L pediatric wrist radiograph; frontal projection; detector: Siemens; 109.4 mm image width —
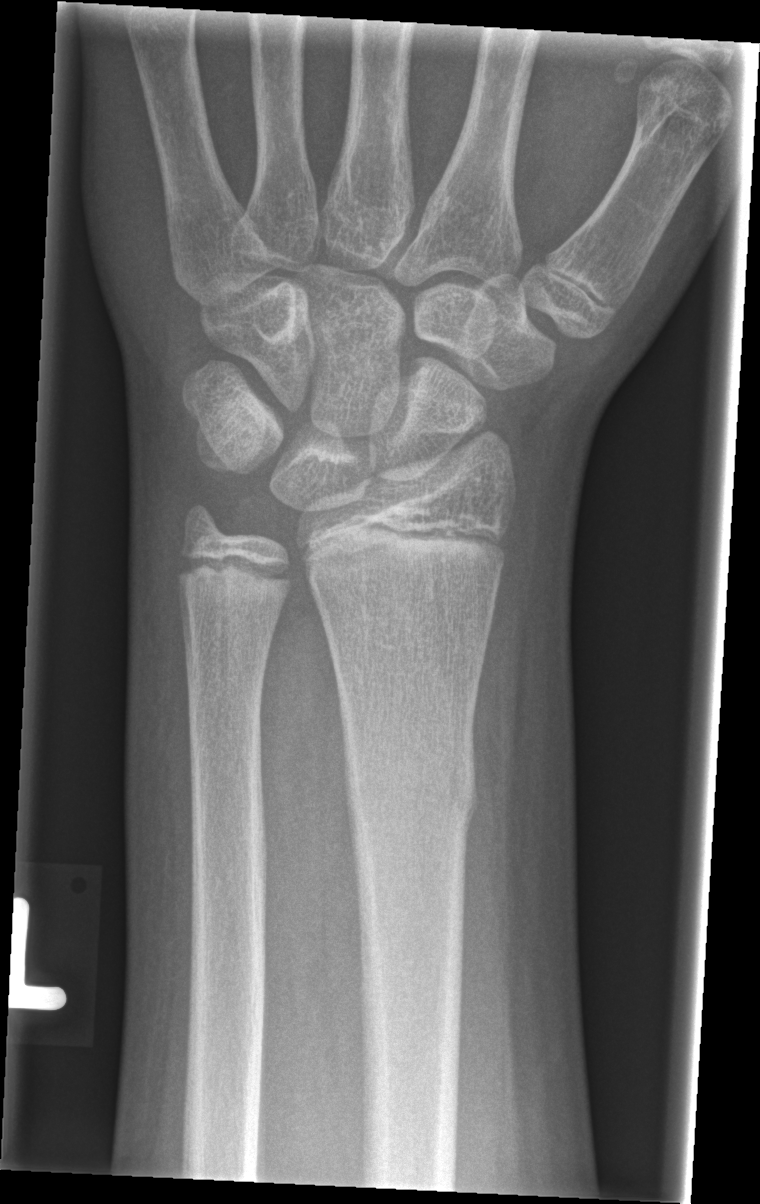
FINDINGS — (pixel coordinates, top-left origin, xyxy) AO/OTA classification: 23r-M/2.1; 22u-D/1.1. Fracture — <337,731>-<492,844>.